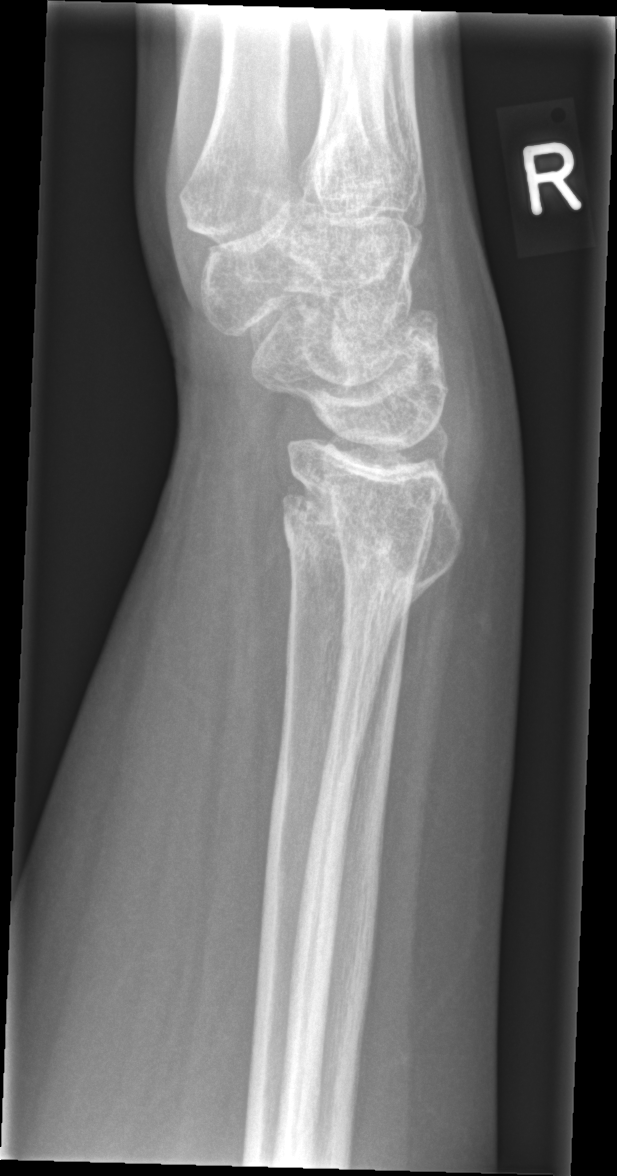 Right wrist X-ray, lat projection, 15.1y F, 617 by 1176 pixels —
(bounding boxes in image-pixel xyxy)
Osteopenia = present
AO/OTA = 23r-M/3.1; 23u-E/7
Bone fracture = <282,476>-<456,625>